Lateral · right plain radiograph of the wrist · 7.3y M · follow-up · imaged through cast.
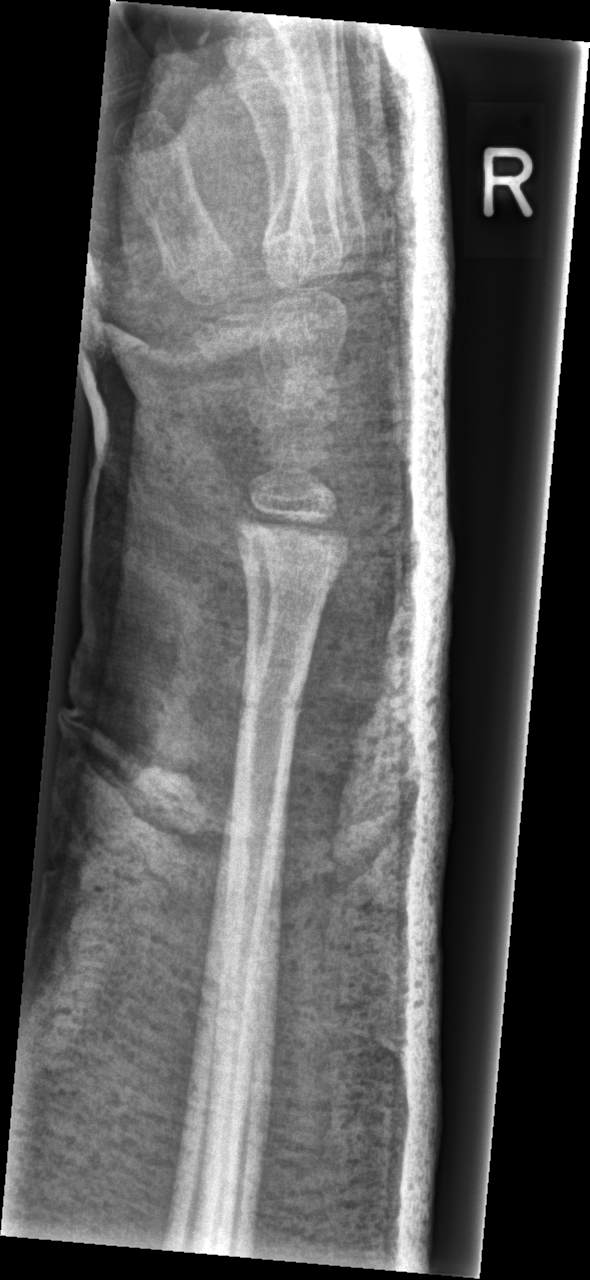

ao: 23r-M/3.1
fracture: 1 @ (left=235, top=680, right=309, bottom=739)